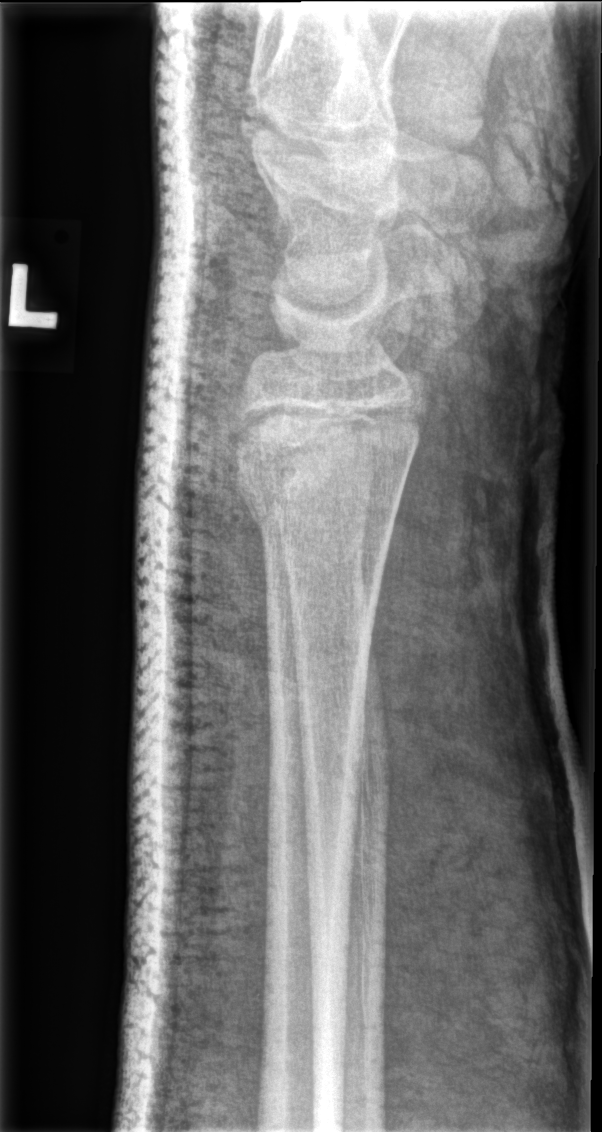 L pediatric wrist radiograph, lat projection, boy, 13.6 yo, subsequent exam, 602x1132
(bounding boxes in image-pixel xyxy)
Bone fracture: (224, 396, 429, 544)
AO classification: 23r-E/2.1; 23u-E/7